Frontal projection, left wrist XR, 16.1-year-old female, acquired on Siemens: 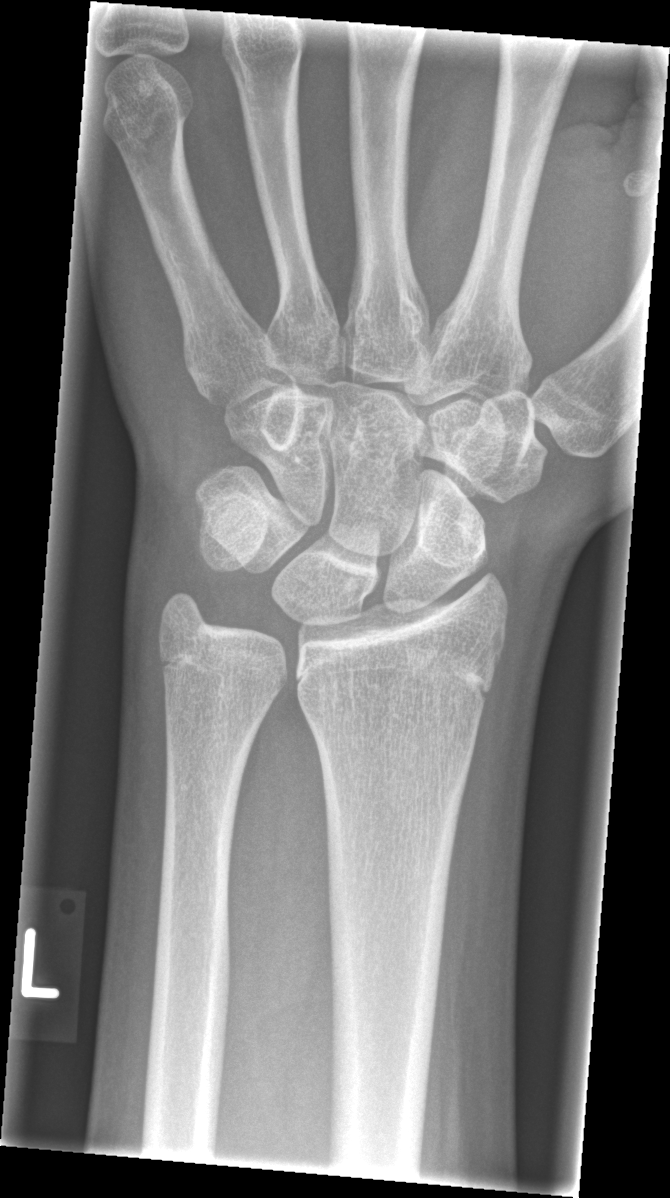

No fracture annotation.